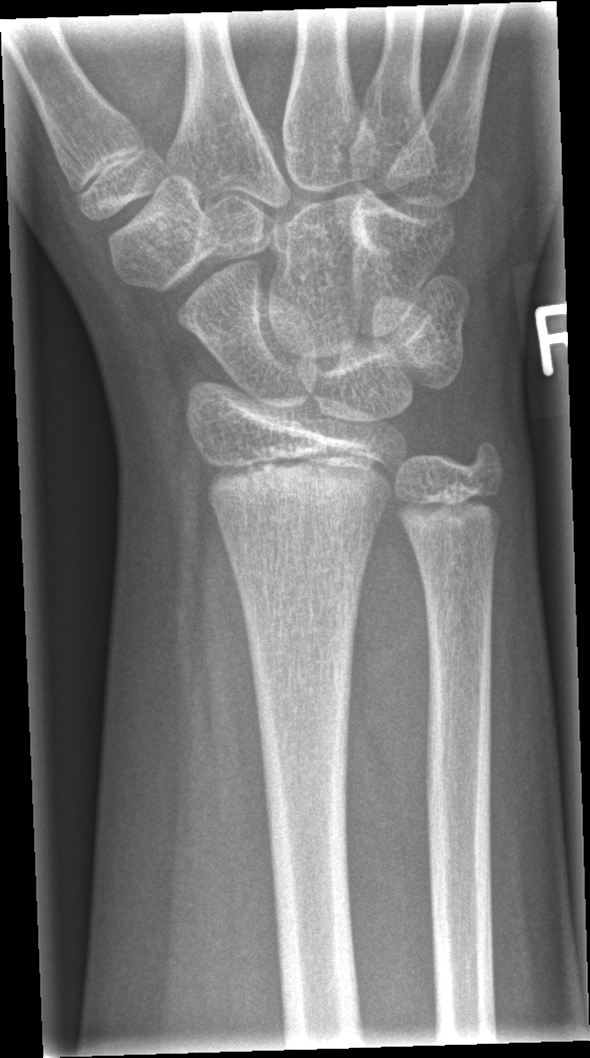

R wrist X-ray | frontal view | male, 11.6 yo | acquired on Siemens | 590 x 1058 px.
AO code 23r-M/2.1. Fracture present, but no bounding box because it is not clearly seen in this view.